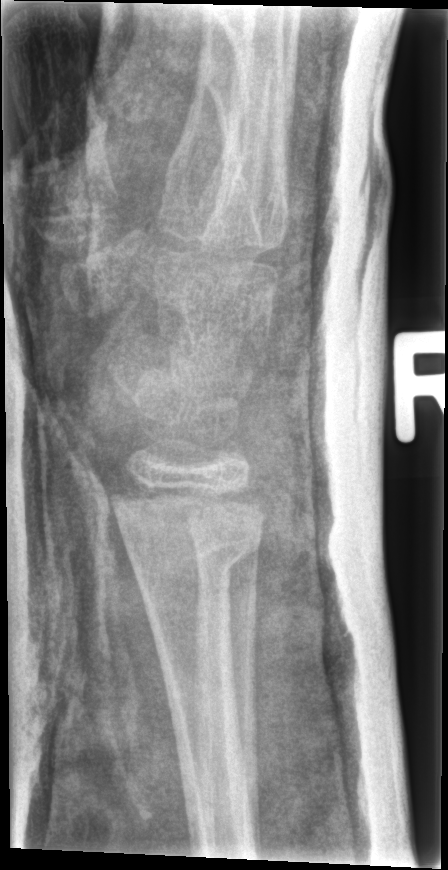

Lateral view; Rt wrist X-ray; pediatric patient (girl, age 10.9); acquired on Siemens:
Boxes as x1,y1,x2,y2 (top-left / bottom-right, pixel units).
Fracture identified at (103, 480, 266, 590).
AO/OTA classification: 23r-E/2.1.